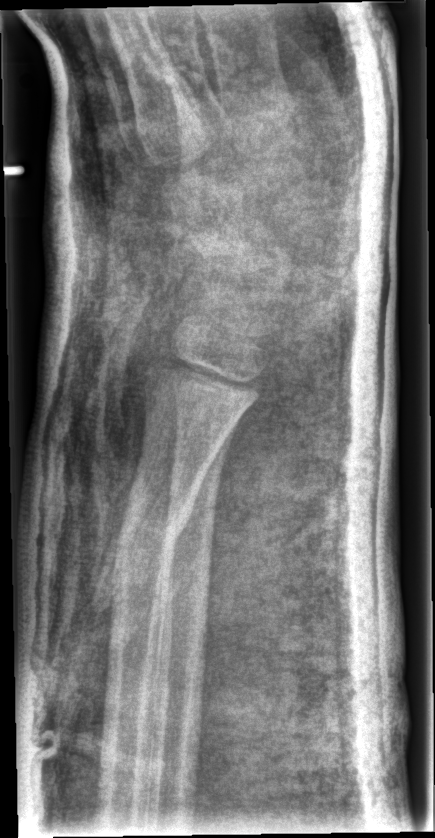

Lateral, L wrist plain film, follow-up, 435 by 838 pixels
Bone fracture: <108,473>-<196,588>.
AO/OTA classification: 23r-M/2.1.